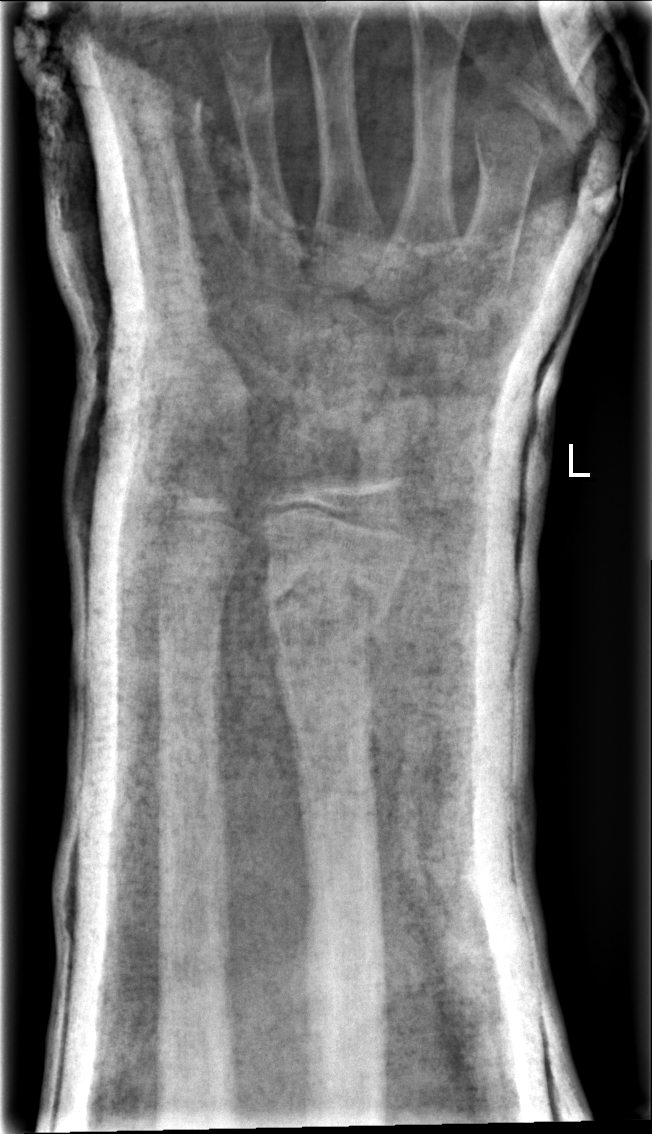

Left wrist pediatric wrist radiograph; PA projection; 652x1134:
(coordinates are [x1, y1, x2, y2] in image pixels)
Bone fracture = 1 @ bbox(262, 554, 395, 671)
AO/OTA = 23r-M/3.1; 23u-M/2.1